PA/AP · L wrist X-ray · cast present 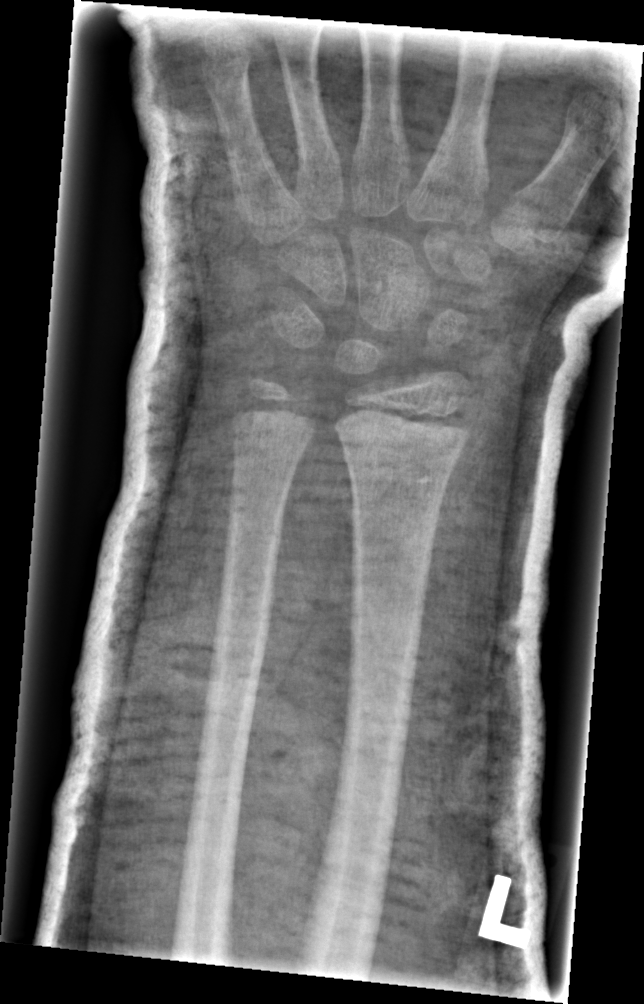
Fracture present, though not clearly seen in this view.